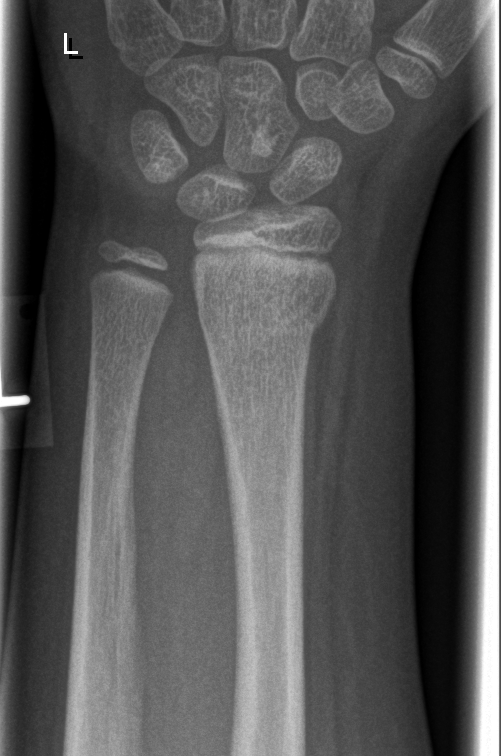 AP view; L pediatric wrist radiograph.
Bounding boxes in image-pixel xyxy. Osseous lesion: bbox(251, 121, 279, 161). AO/OTA classification: 23r-M/3.1. Bone fracture: bbox(195, 285, 330, 346).